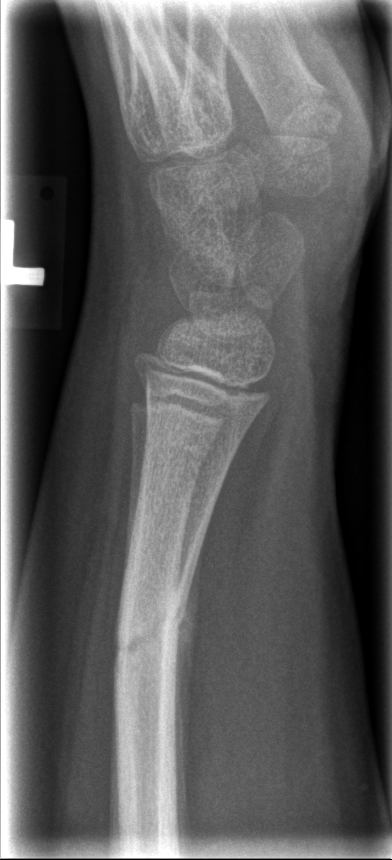

Lat · Lt wrist XR · image size 392x860.
{"osteopenia": "present", "fracture": "1 @ <103,582>-<191,693>", "ao": "22r-D/2.1"}